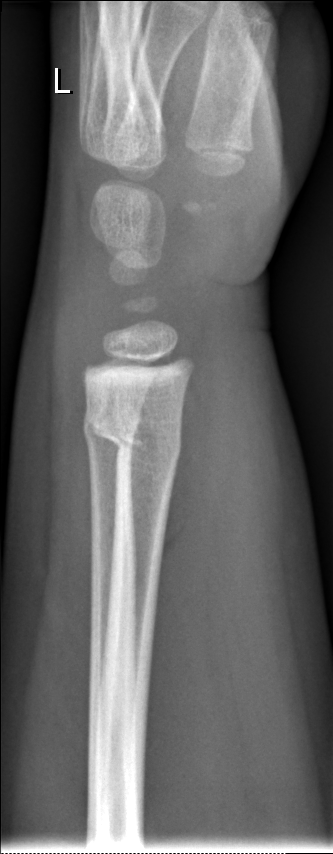

Lt wrist plain film · lateral · 4.1y F · index exam —
Pronator sign: bbox(138, 317, 253, 742)
AO classification: 23-M/3.1
Fracture: 1 @ bbox(82, 402, 183, 486)